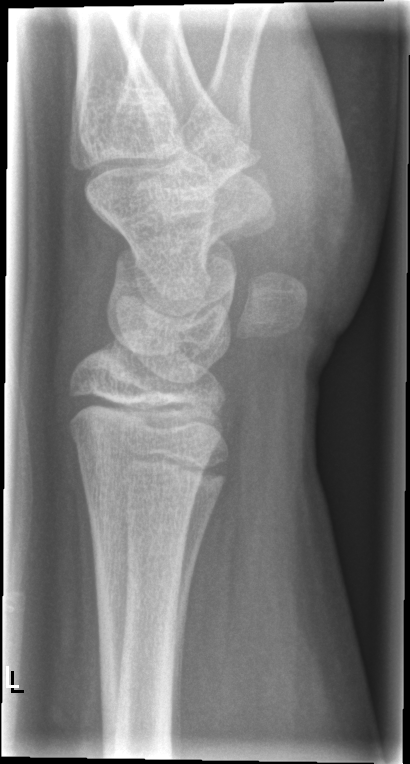

Lateral projection, L wrist radiograph, Siemens:
- No Fx annotated.